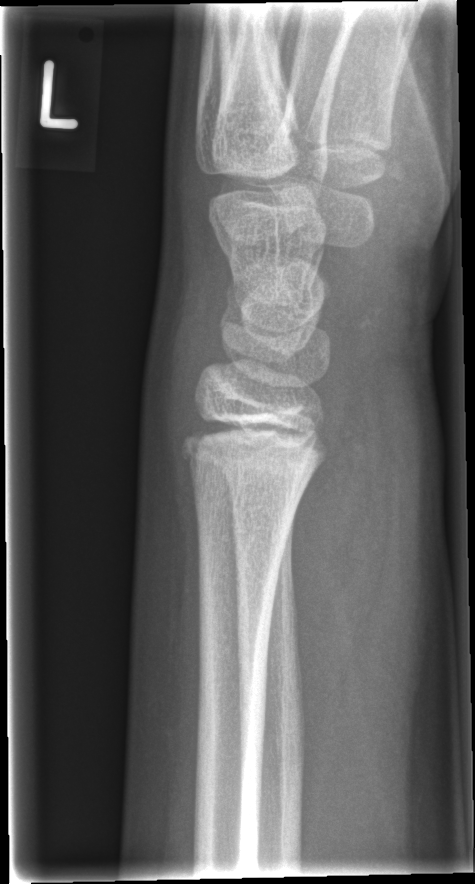
Lat projection · Lt plain radiograph of the wrist.
FINDINGS — AO code 23r-E/2.1. Bone fracture: 180 412 333 497. Pronator sign identified at 291 377 390 717.